PA/AP; R wrist plain film; 11.3-year-old boy.
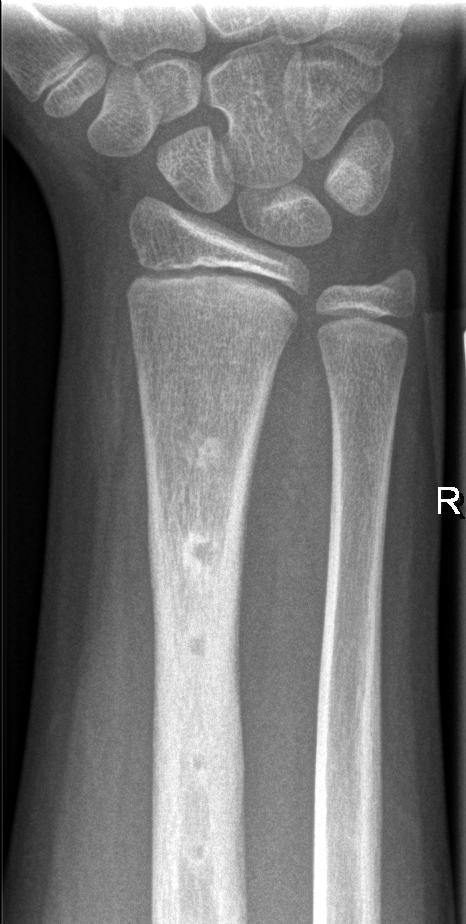

* Pixel coordinates, top-left origin, xyxy.
* Bone variant: bbox(144, 576, 251, 881) bbox(168, 518, 227, 582).
* Bone fracture identified at bbox(146, 580, 251, 824).